Lateral projection, Rt wrist XR, female, 10 yo — 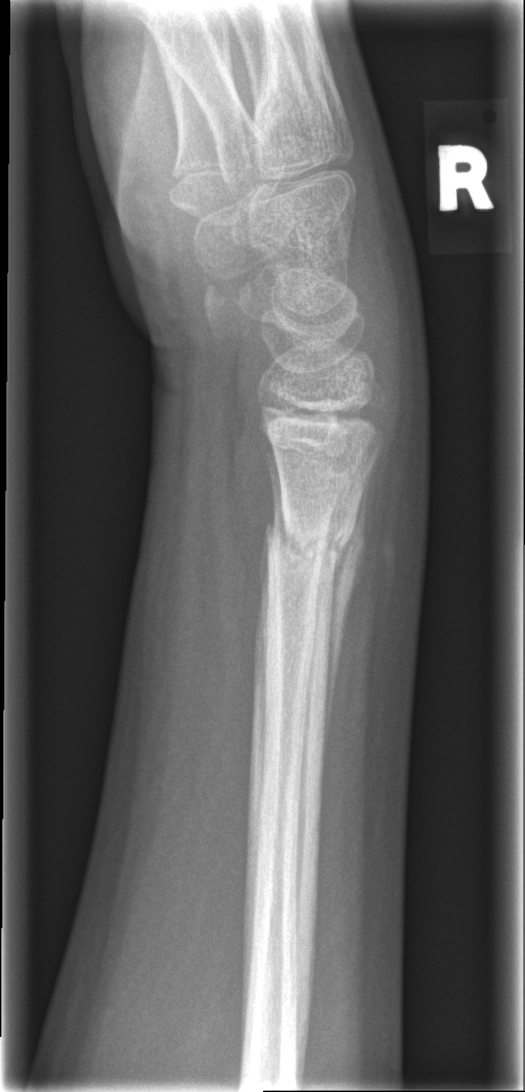 FINDINGS: (pixel coordinates, top-left origin, xyxy) Periosteal new bone — [321, 464, 371, 780]. Fx — [259, 501, 360, 574]. Osteopenia. AO/OTA classification: 22u-D/2.1; 23r-M/2.1; 23u-E/7.